Lt wrist plain film, lateral, male, 9.9 yo, initial study:
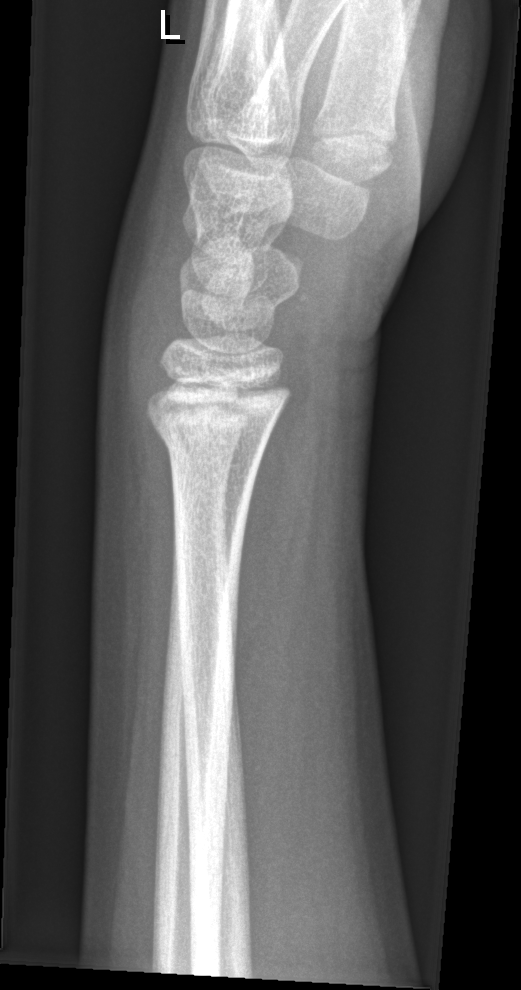

{"pronatorsign": "227 370 315 706", "ao": "23r-M/2.1", "softtissue": "1 @ 92 122 204 419", "fracture": "140 403 275 481"}